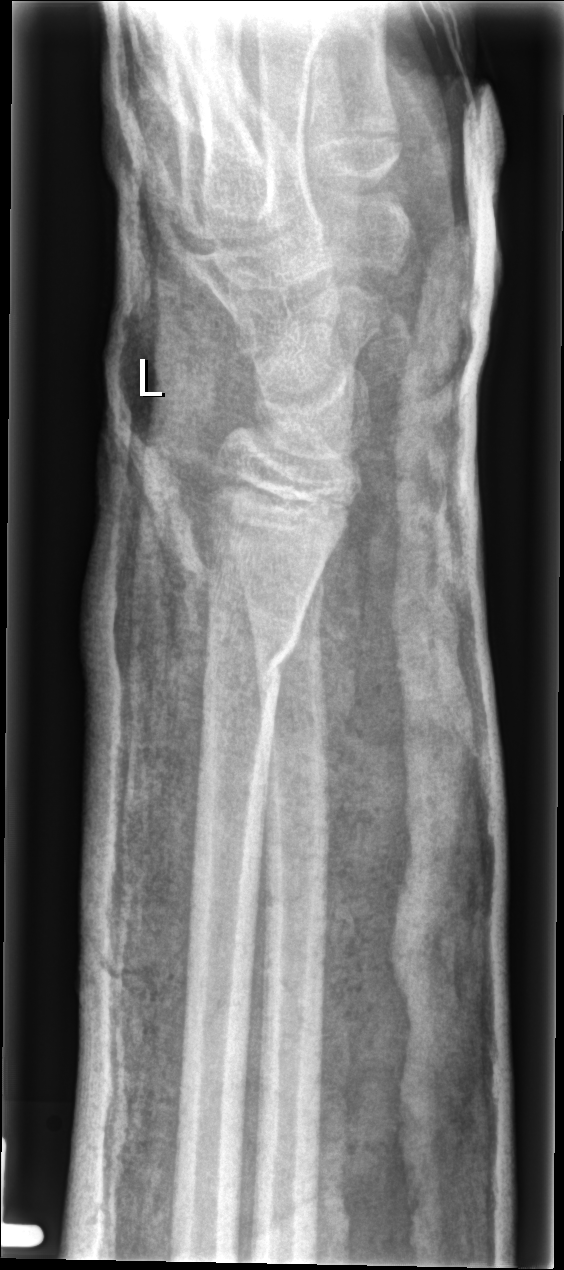 Lateral | L wrist X-ray | age 14.3 y, male | detector: Siemens —
Boxes as x1,y1,x2,y2 (top-left / bottom-right, pixel units). Fx — [199, 618, 304, 706].